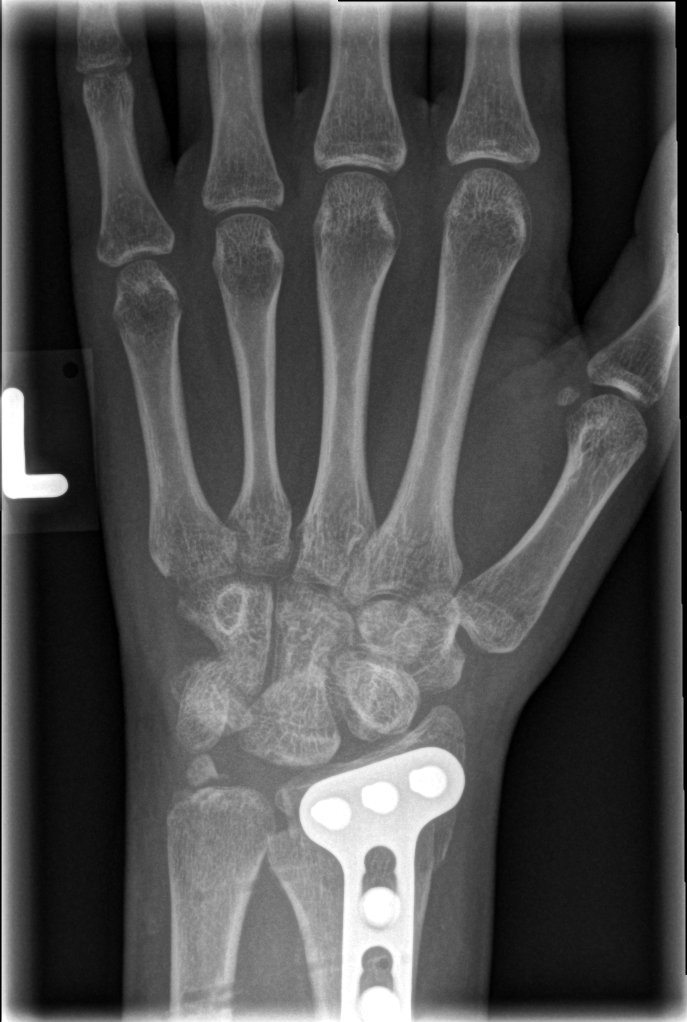 Left plain radiograph of the wrist, PA/AP, pediatric patient (female, age 15.4), follow-up, image 98.9 mm wide.
Coordinates are [x1, y1, x2, y2] in image pixels.
Fx — 263 798 457 870; 167 748 240 817.
Bone variants — 180 871 266 914; 169 972 237 1017; 303 937 341 978.
AO code 23r-M/3.1; 23u-E/7.
Metallic implant — 286 748 477 1020.